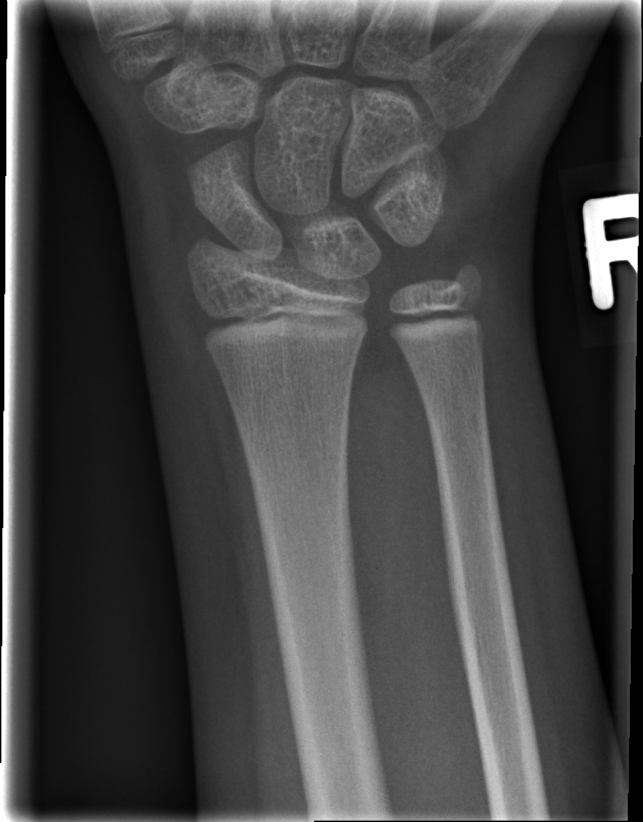

PA/AP | R wrist X-ray | 8.6y F | index exam:
FINDINGS: Fx: none.